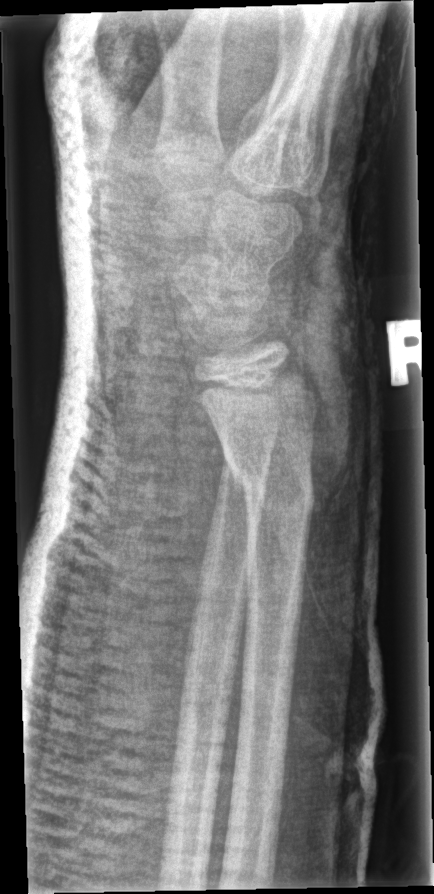 Rt wrist XR; lat projection; pediatric patient (female, age 8.4); cast in situ; Siemens; image 62.5 mm wide:
FINDINGS — Fracture classified AO/OTA 23r-M/2.1. Bone fracture identified at (219, 439, 321, 521).